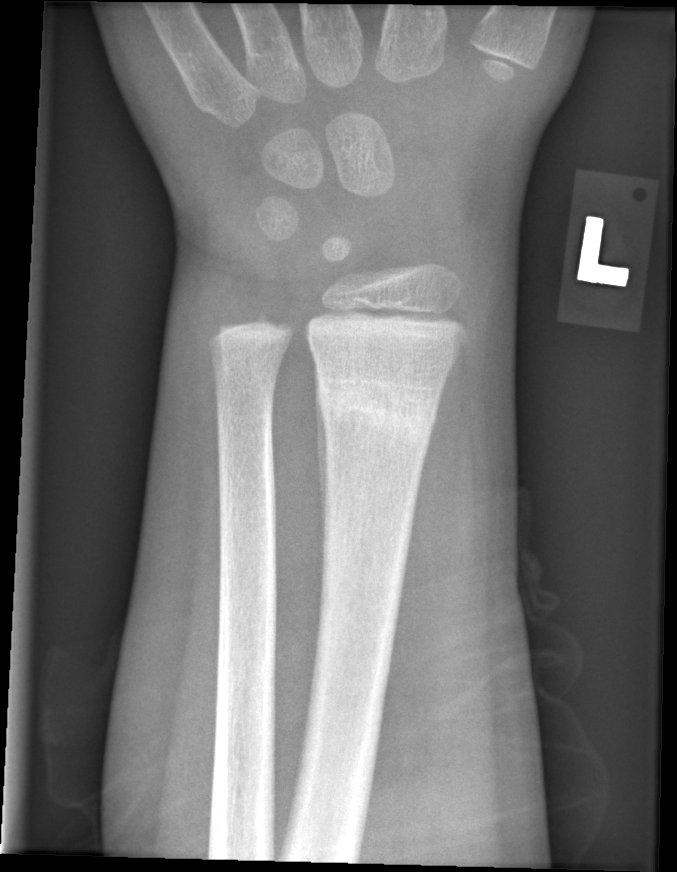

Frontal, L pediatric wrist radiograph, 5.2-year-old male, detector: Siemens, image size 677x872
Fracture classified AO/OTA 23r-M/2.1.
Periosteal thickening identified at [x1=315, y1=359, x2=330, y2=547].
Osteopenic.
Fx identified at [x1=313, y1=377, x2=437, y2=453].